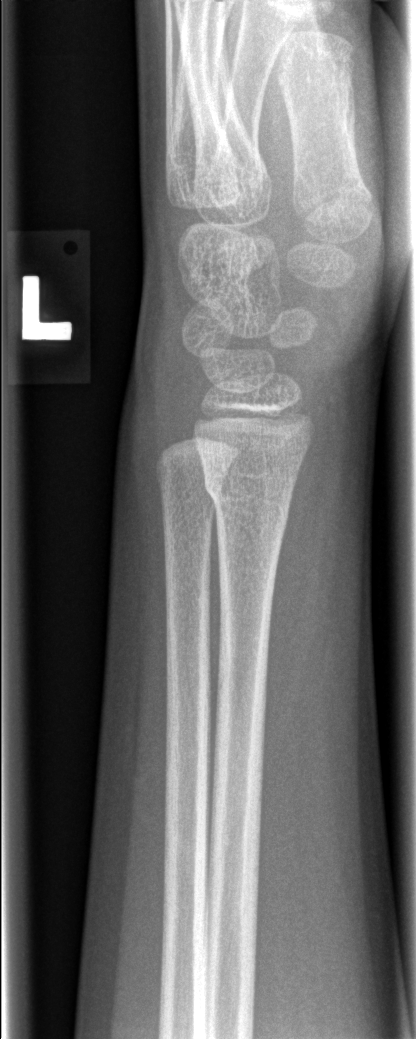

Left plain radiograph of the wrist; lateral; 7.8y M; image size 416x1039:
Fx = [x1=199, y1=464, x2=296, y2=531]
AO/OTA = 23r-M/2.1